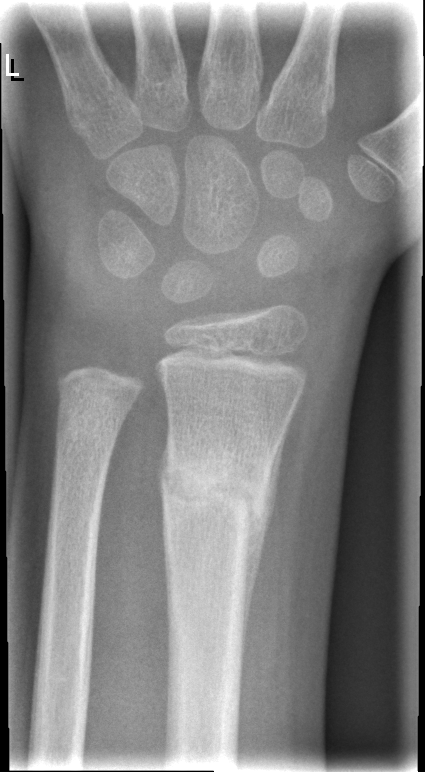 Left wrist pediatric wrist radiograph, AP —
Bone fractures — 155,444,273,536
  50,385,129,459.
AO code 23r-M/3.1; 23u-M/2.1.
One periosteal new bone at 239,402,298,669.